Lt plain radiograph of the wrist | lateral view | subsequent exam — 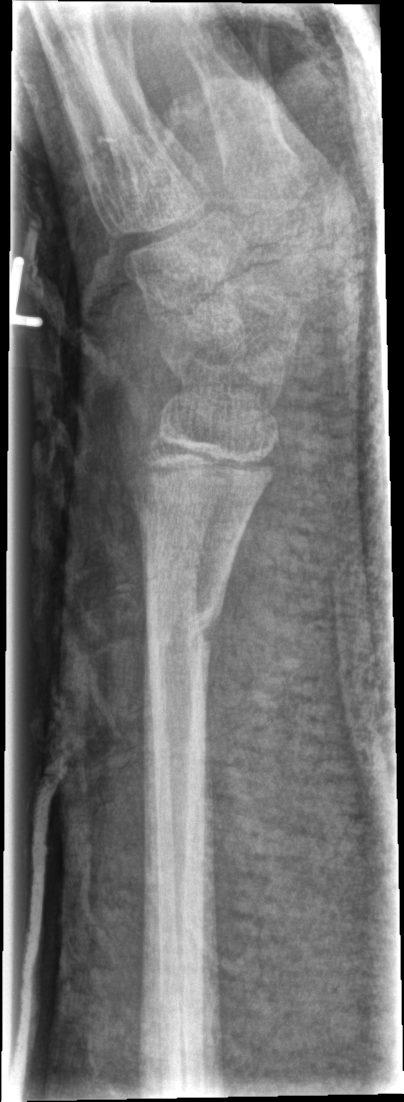
AO/OTA classification: 23r-M/3.1; 23u-M/2.1. Bone fracture: bbox(137, 593, 226, 668).